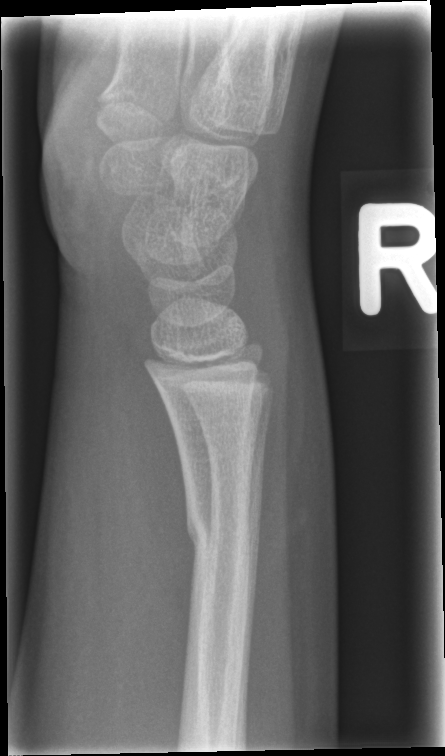 Right wrist radiograph, lat, 445x756 —
Fracture identified at [183, 499, 256, 574].
AO/OTA classification: 23r-M/2.1.